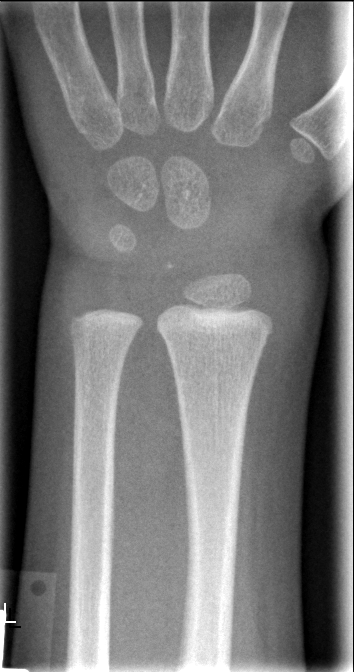
Frontal view; L wrist plain film; age 3.2 y, girl; index exam; acquired on Siemens; image width 51.0 mm.
No fracture labeled.